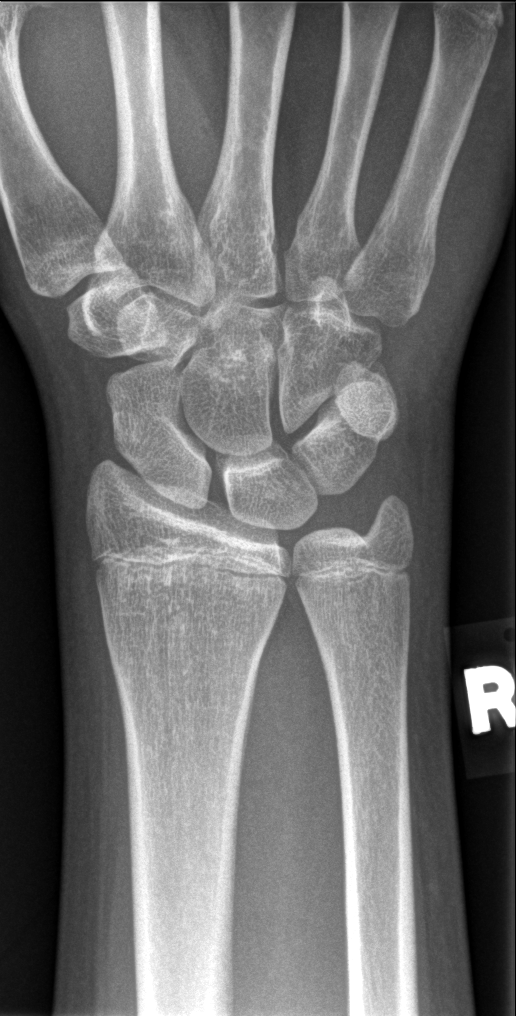
Rt wrist XR, PA/AP, 15.5y F, 74.3 mm image width, 516x1016.
fracture: none labeled